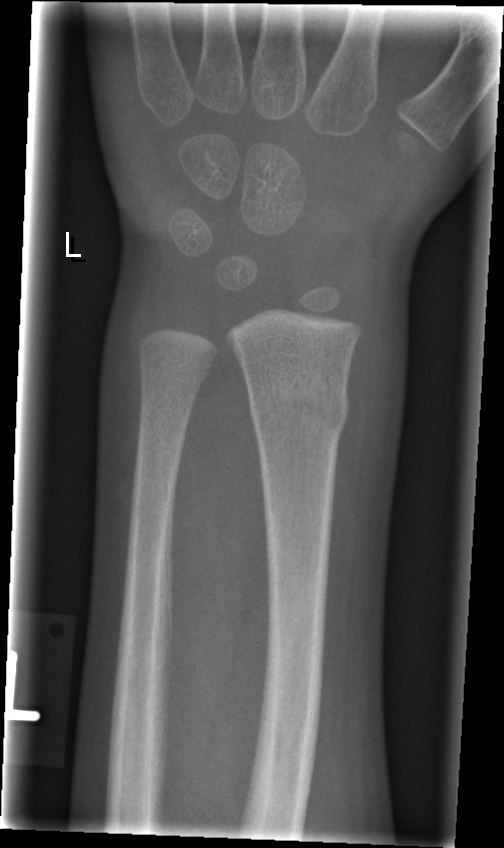
L pediatric wrist radiograph, PA, age 5.1 y, male, initial study, image 72.6 mm wide
FINDINGS — Bone fracture — [x1=245, y1=375, x2=352, y2=440]. Fracture classified AO/OTA 23r-M/2.1.